Lat; right wrist X-ray; cast in situ:
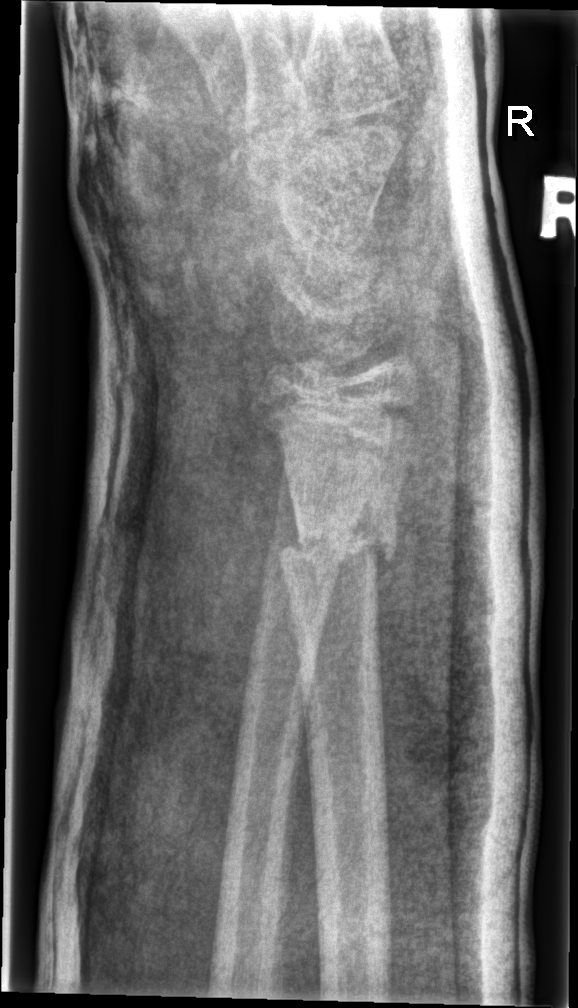

- AO/OTA classification: 23r-M/3.1; 23u-E/7.
- Bone fracture — [273, 498, 402, 598].